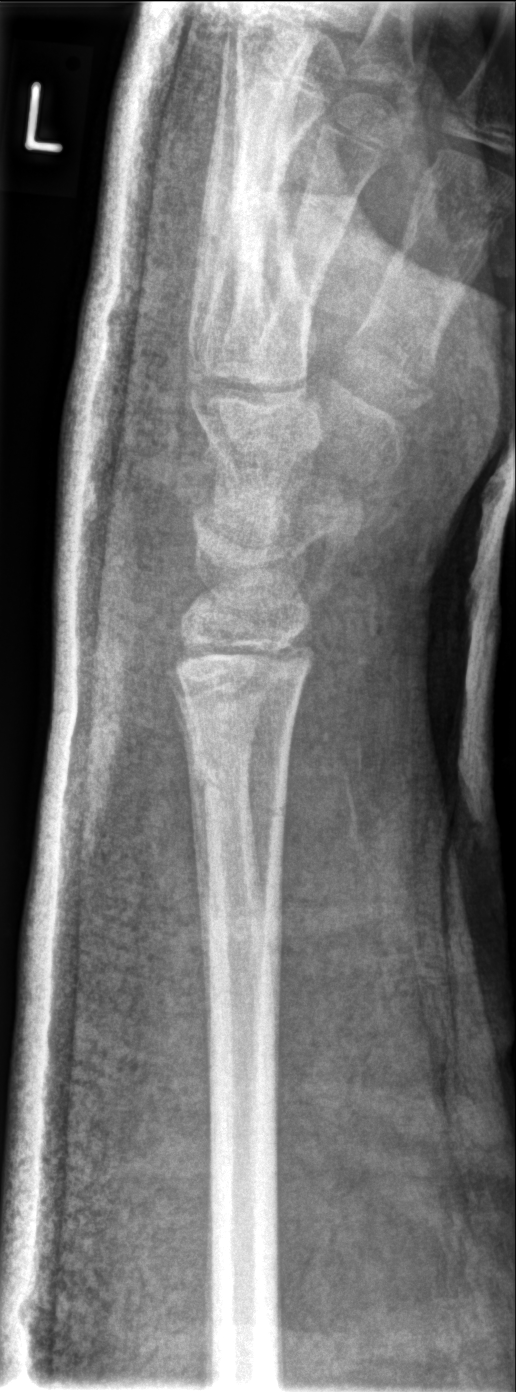
Lateral; left wrist plain film; Siemens
Bone fracture — 189 748 291 826.
AO/OTA classification: 23r-M/3.1.